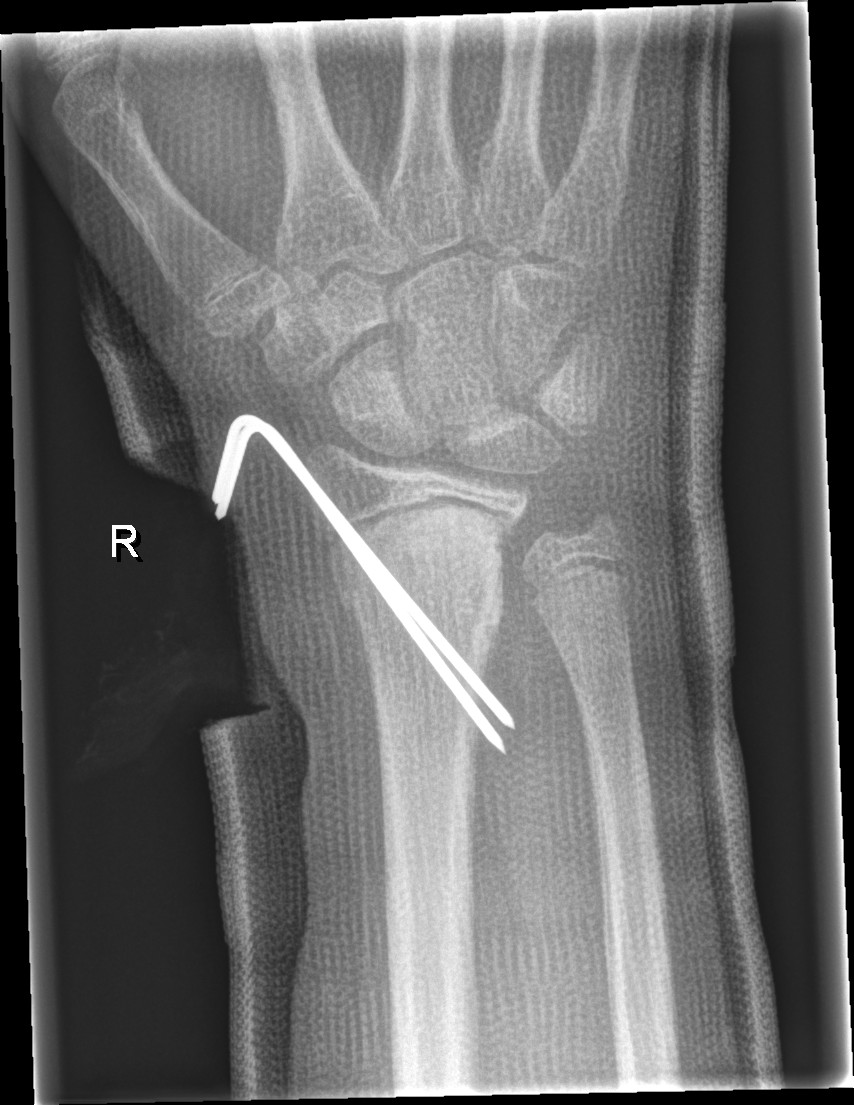

Frontal; right wrist plain radiograph of the wrist; follow-up study; imaged through cast; 854 x 1105 px:
(bounding boxes in image-pixel xyxy)
Metallic hardware = 1 @ [x1=211, y1=414, x2=516, y2=757]
Fx = [x1=319, y1=497, x2=519, y2=648]